Lateral projection; left wrist plain radiograph of the wrist; cast in situ — 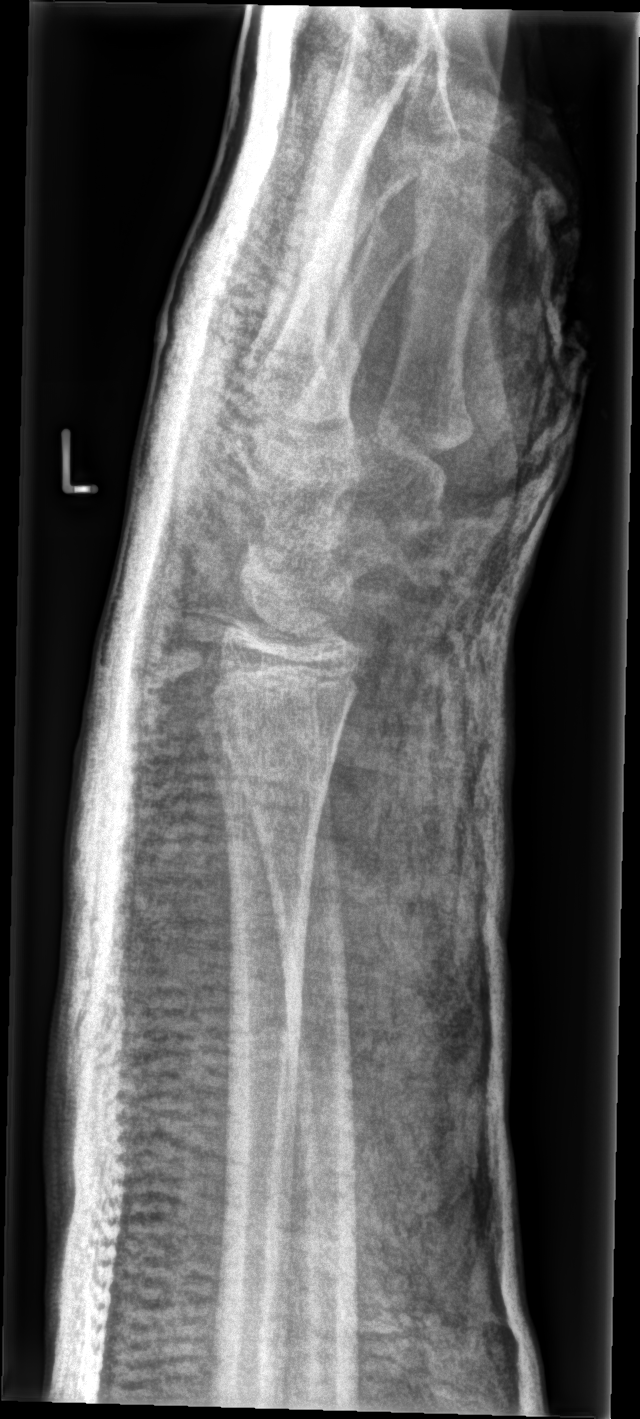

Boxes as x1,y1,x2,y2 (top-left / bottom-right, pixel units). AO/OTA classification: 23r-M/2.1. One fracture at <208,731>-<333,838>.